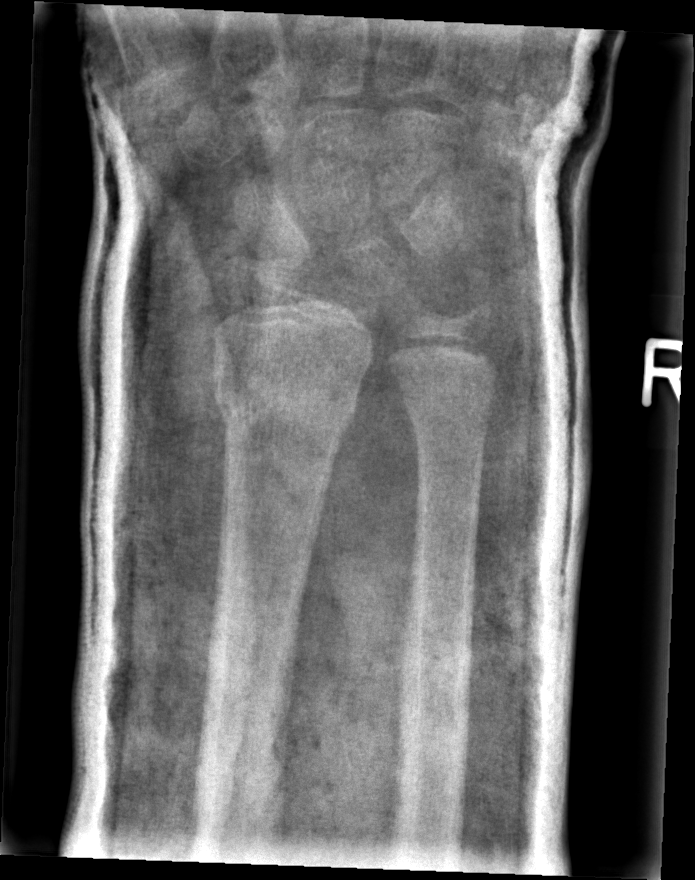 Right wrist XR; frontal view; 7.8-year-old girl; cast in situ:
FINDINGS — (boxes as x1,y1,x2,y2 (top-left / bottom-right, pixel units)) Fracture classified AO/OTA 23-M/2.1. Two bone fractures at [x1=212, y1=362, x2=365, y2=436], [x1=397, y1=378, x2=496, y2=436].